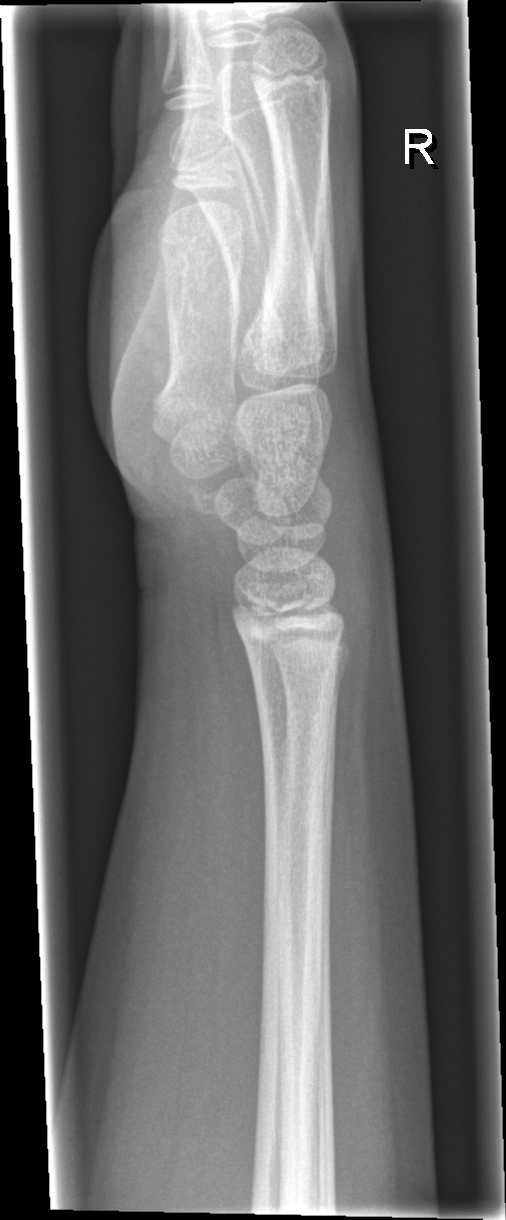

Lateral view, right wrist XR, 72.9 mm image width —
No fracture bounding box.